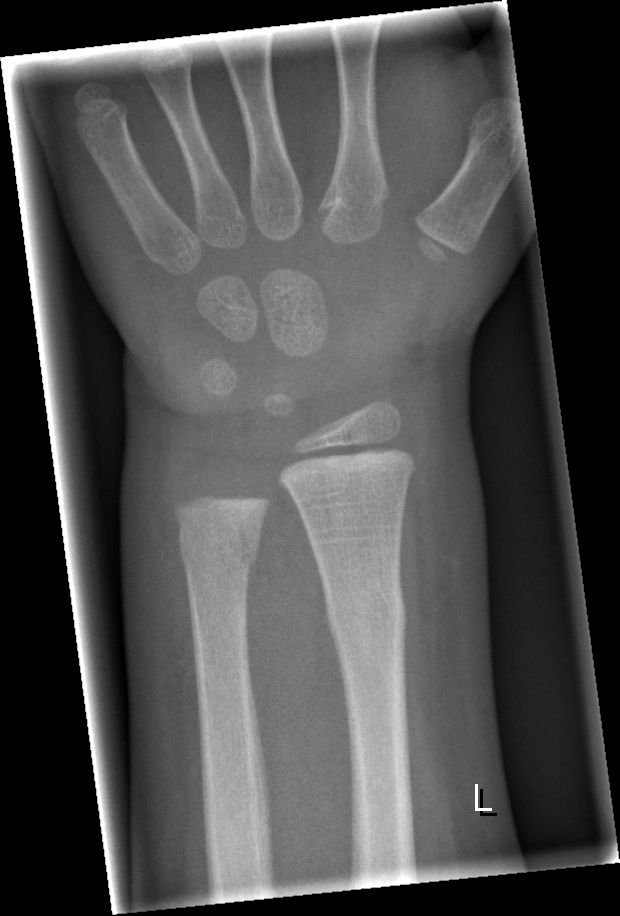

PA projection | left wrist pediatric wrist radiograph | age 4 y, male:
* Two Fx at (left=319, top=581, right=411, bottom=643) (left=176, top=523, right=262, bottom=572).
* AO code 23-M/2.1.